PA view; right wrist pediatric wrist radiograph; 10.9-year-old male; 83.1 mm image width. 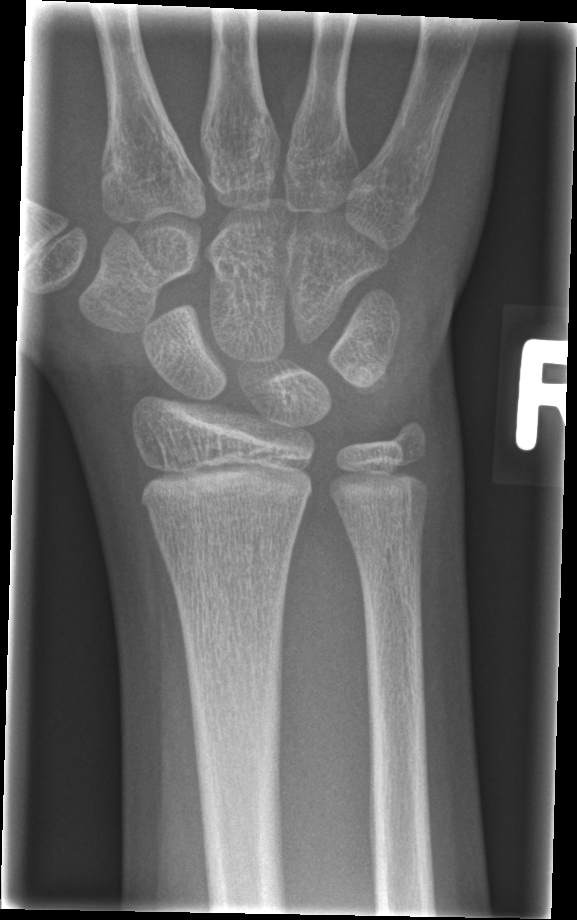
Q: Any fracture seen?
A: No Fx annotated